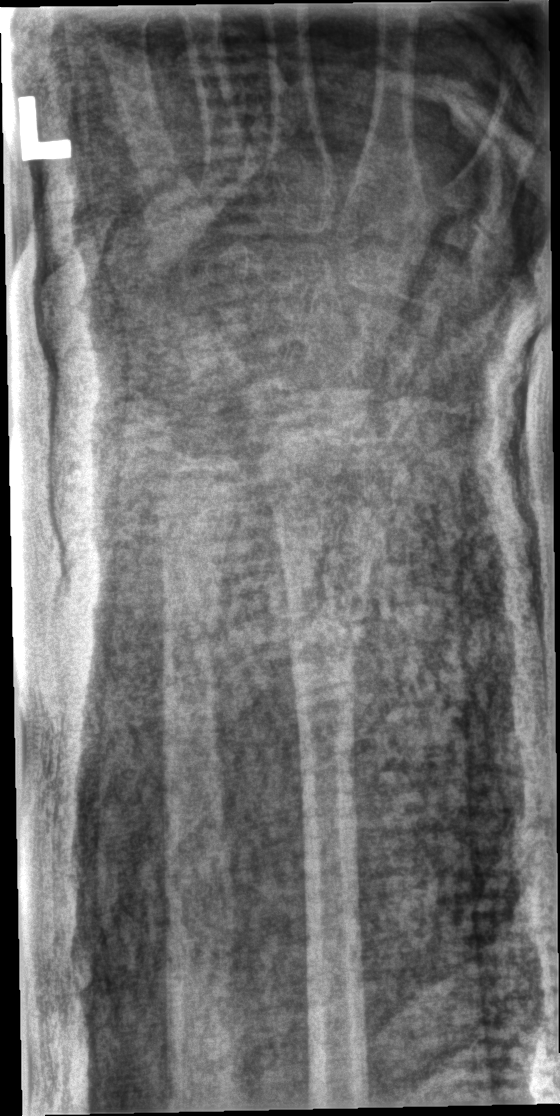
PA/AP; left wrist XR; girl, 10 yo; imaged through cast; acquired on Siemens; image width 80.6 mm; 560 x 1116 px.
FINDINGS — Fracture: [286, 612, 370, 713].